Right wrist radiograph · posteroanterior · image width 78.0 mm

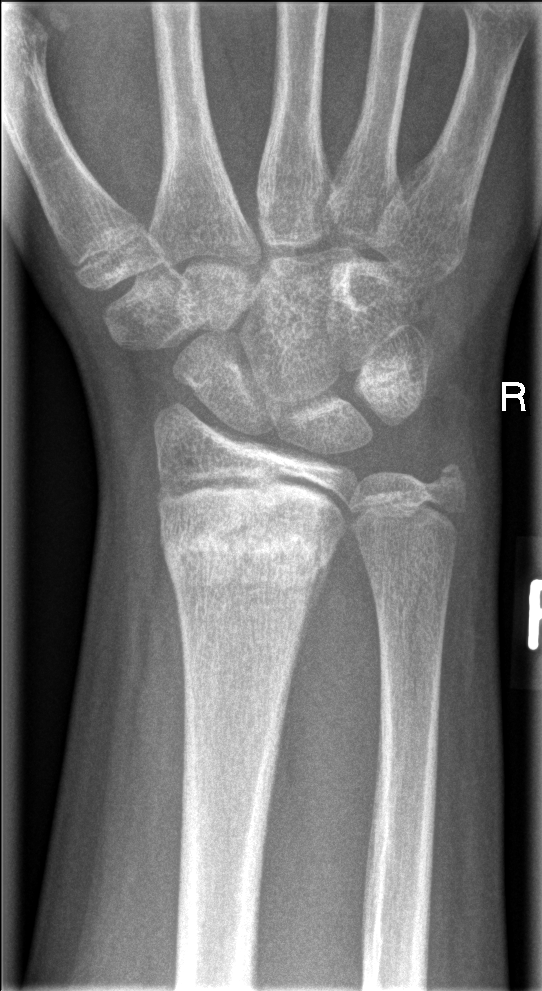

(bounding boxes in image-pixel xyxy)
AO classification = 23r-M/3.1; 23u-E/7
bone fracture = bbox(156, 490, 349, 603); bbox(424, 451, 477, 511)